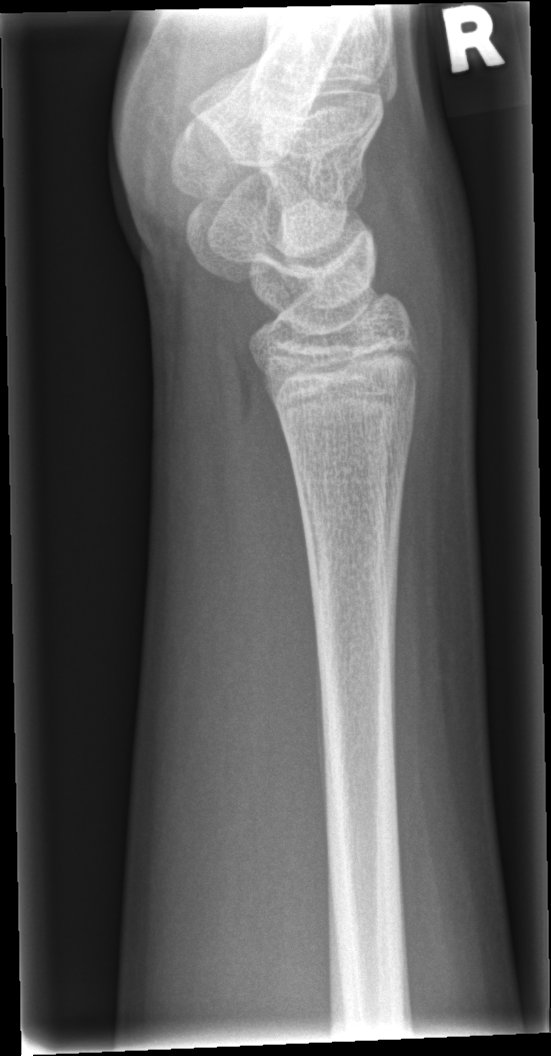
Lat projection | right wrist plain radiograph of the wrist | 14.7-year-old male | 551 by 1056 pixels
FINDINGS — Fx: none. Soft-tissue swelling identified at 346,117,478,350.